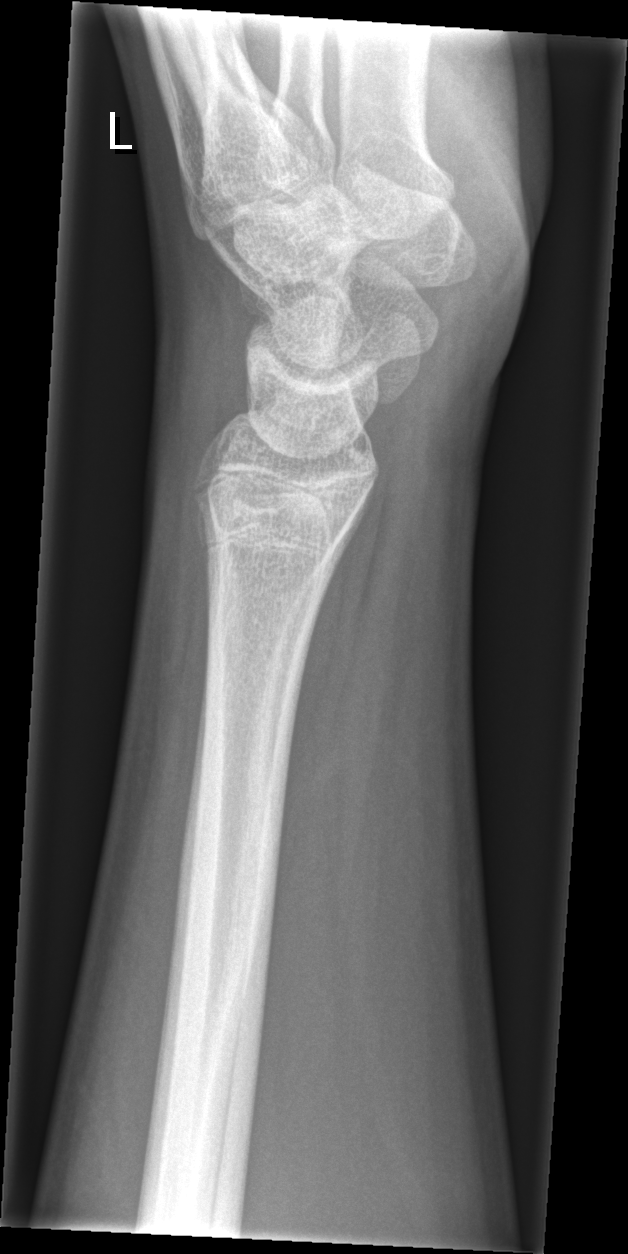

Lat | left wrist XR | age 15.4 y, male | index exam.
FINDINGS — No fracture annotation.